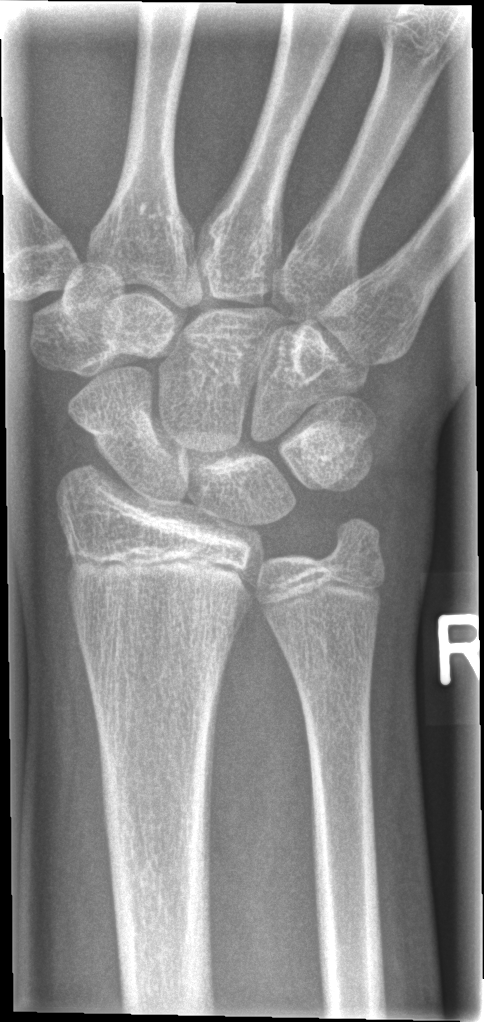
R pediatric wrist radiograph · frontal projection · 12.8y F.
Bone fracture: none labeled